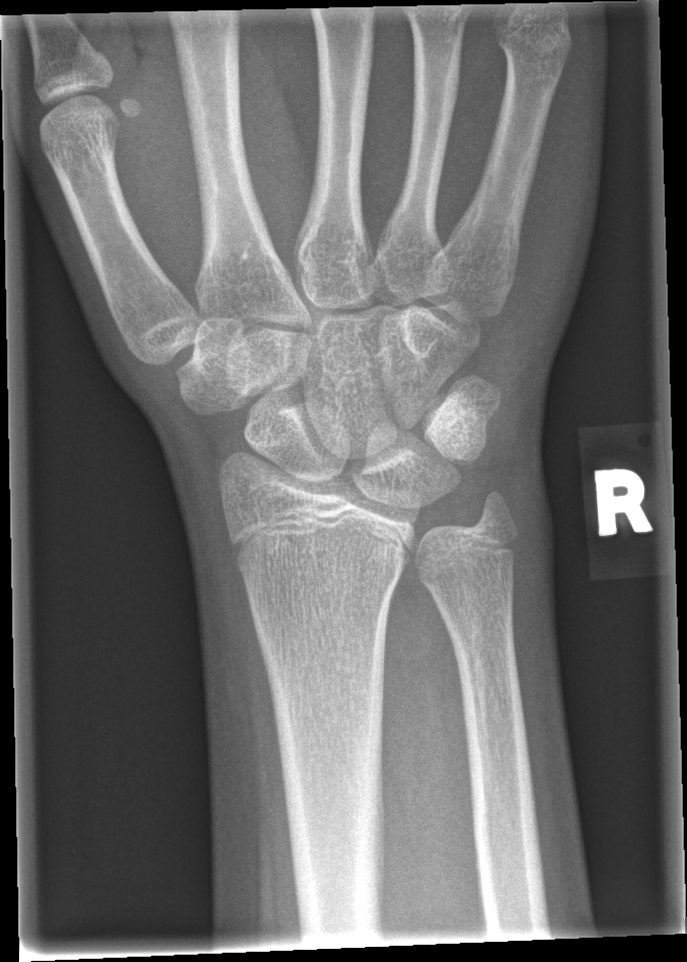 Rt wrist XR | frontal view | 687 x 962 px —
bone fracture = none labeled